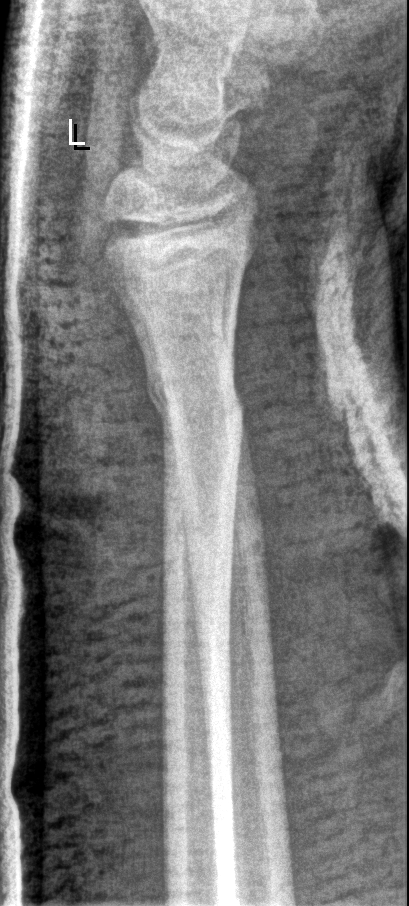

Left wrist plain radiograph of the wrist · lat projection · pediatric patient (male, age 13.1) · acquired on Siemens —
Fx: (left=145, top=362, right=246, bottom=440)